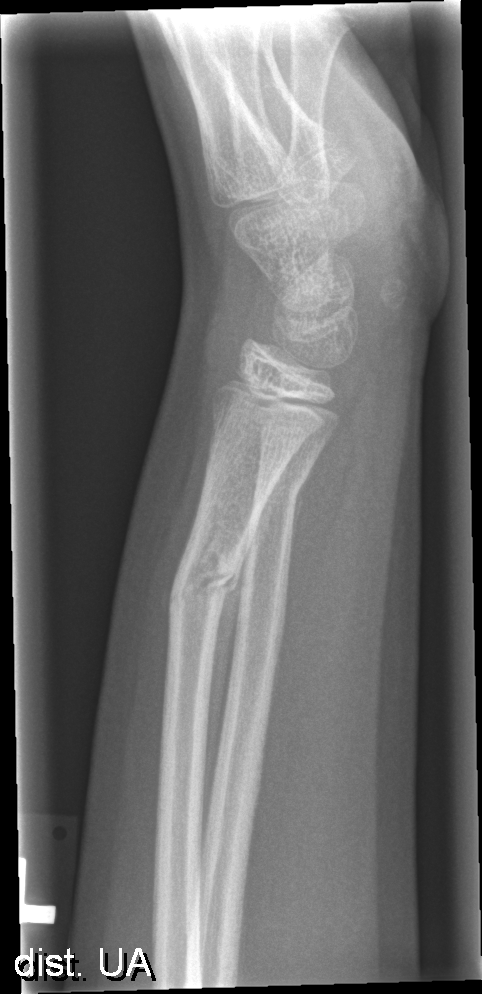
L wrist radiograph | lat projection | image size 482x994:
FINDINGS: Fx: (164, 531, 248, 632); (251, 465, 313, 512). Periosteal new bone — (203, 521, 255, 813) (286, 447, 323, 591). Decreased bone density (osteopenia). Fracture classified AO/OTA 23-M/3.1.